Frontal view; right pediatric wrist radiograph:
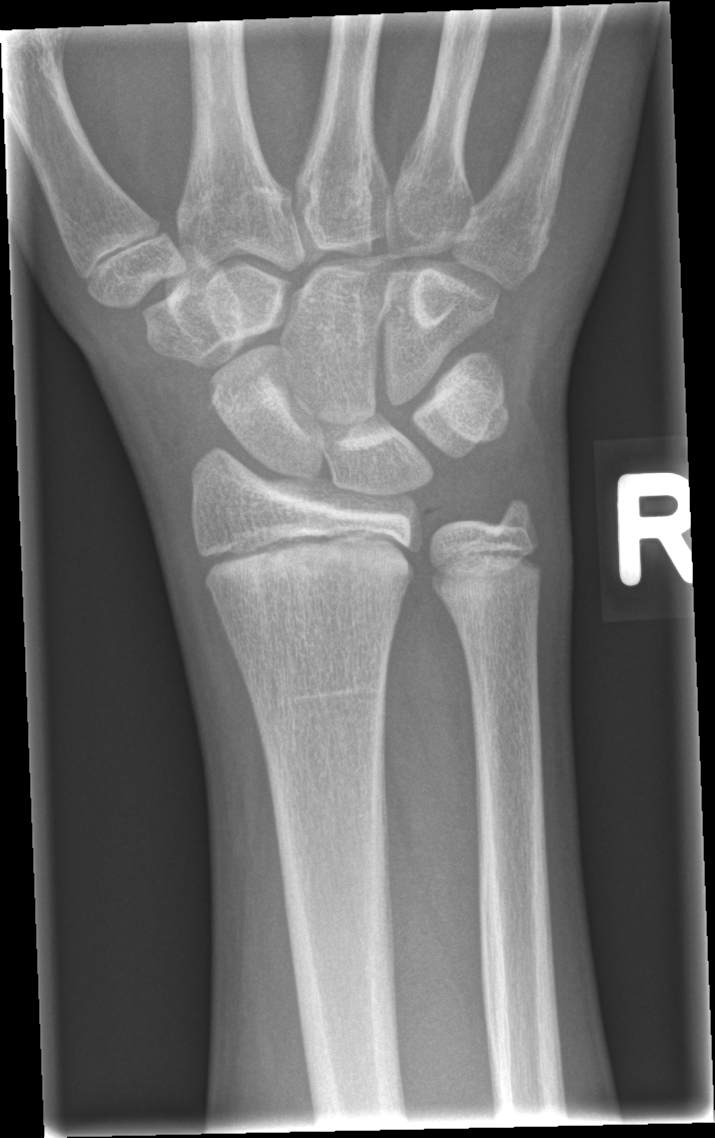
Fx: none labeled